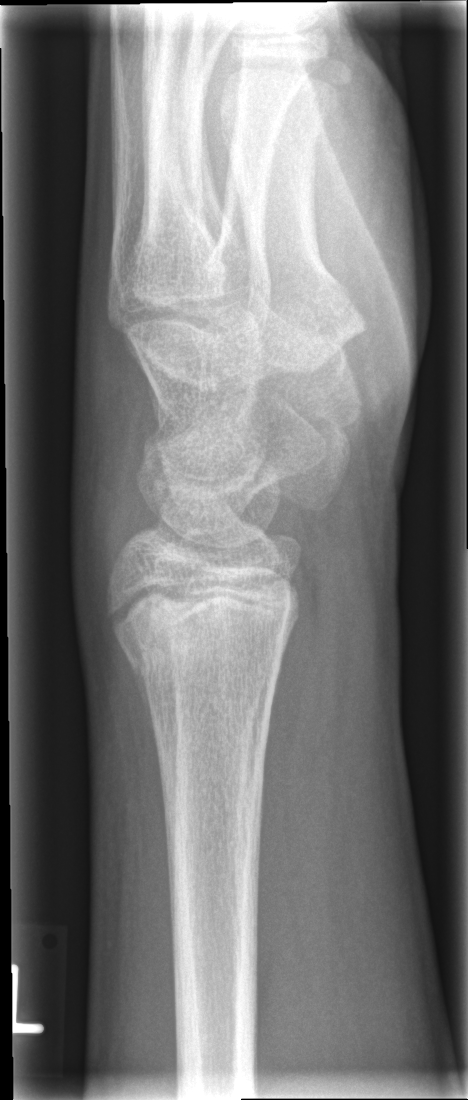

Lt pediatric wrist radiograph | lat projection | image width 67.4 mm | 468 x 1100 px
Osteopenic.
Bone fracture: [x1=106, y1=580, x2=299, y2=686].
AO/OTA classification: 23r-E/2.1; 23u-E/7.